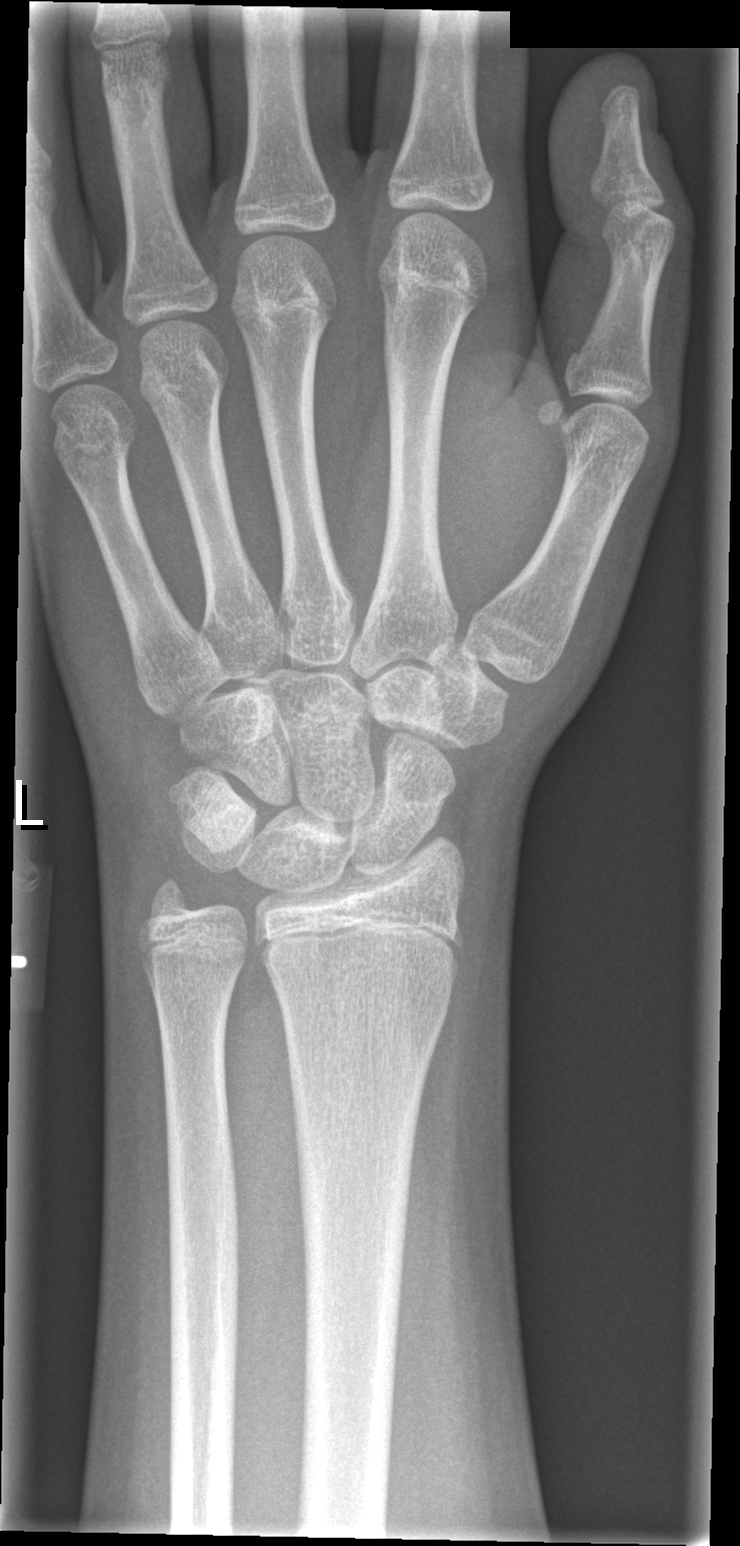

L wrist XR · posteroanterior projection · female, 13 yo —
Fx = none labeled